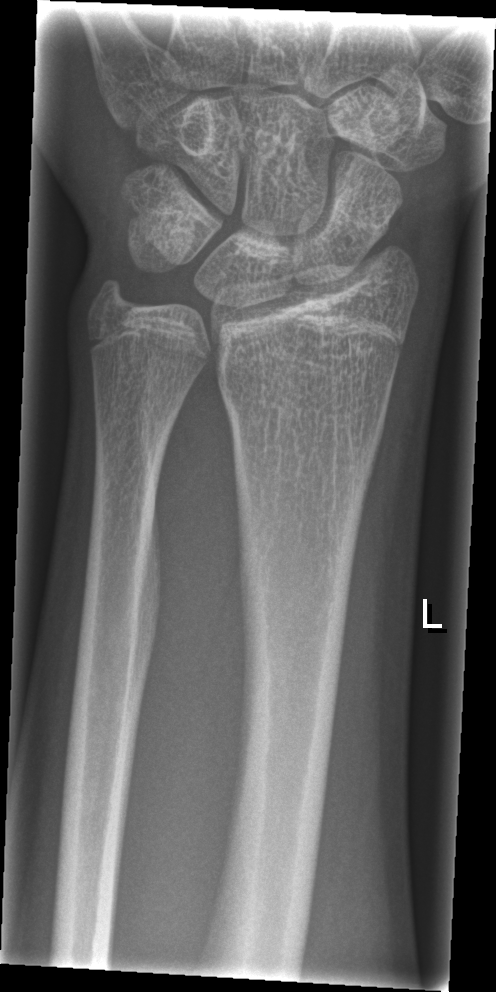

L wrist X-ray · frontal projection · female, 15.8 yo
Fx: none.